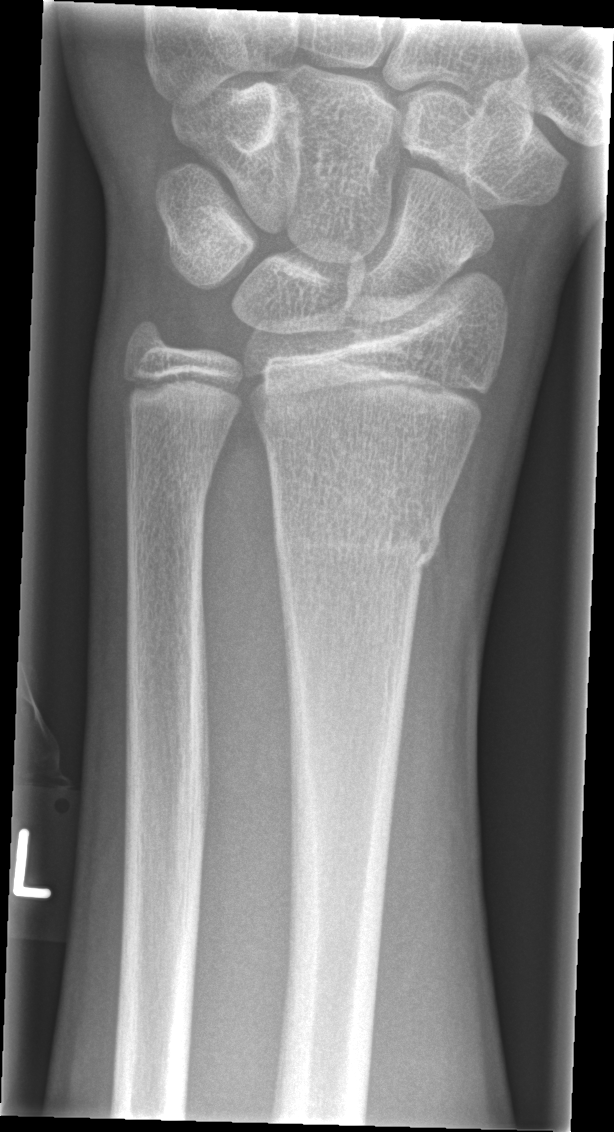
Frontal view, left wrist X-ray, pediatric patient (male, age 15), acquired on Siemens
AO/OTA = 23r-M/2.1
Bone fracture = 270,502,446,577